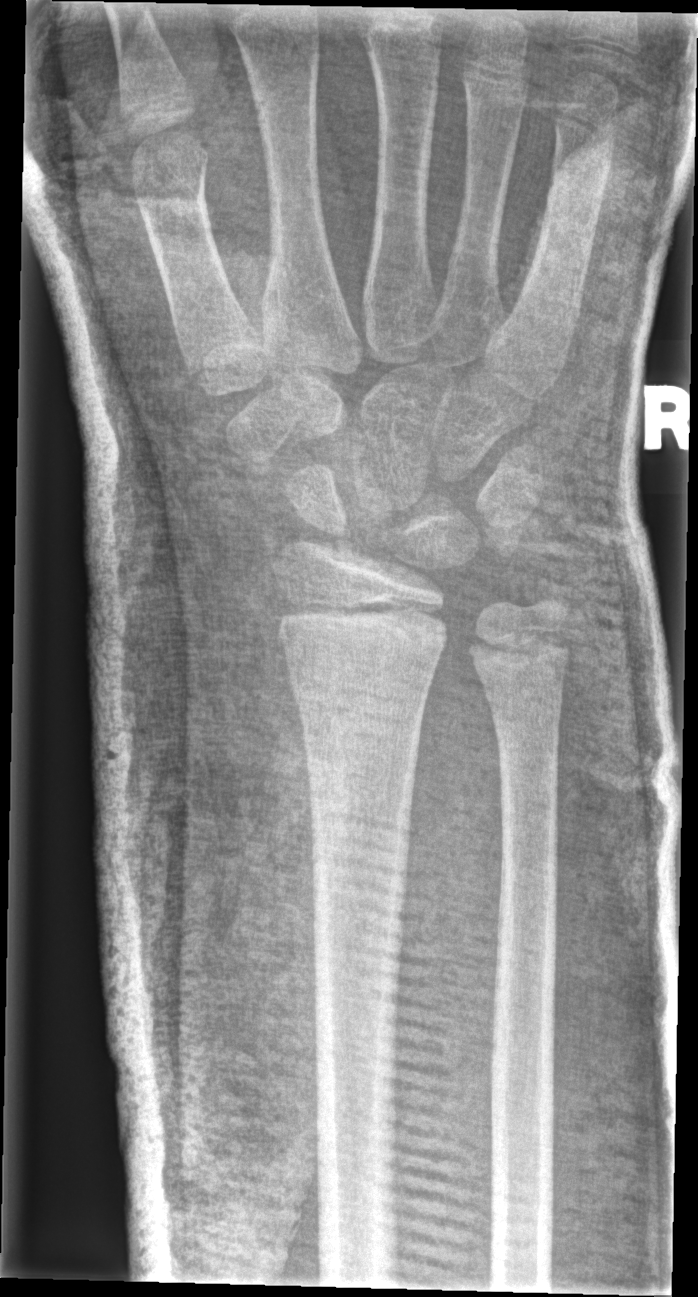

AP projection; R wrist X-ray; 10.8-year-old boy; image 100.5 mm wide; image size 698x1297.
Fracture present but not clearly seen in this view. AO/OTA classification: 23r-E/2.1.